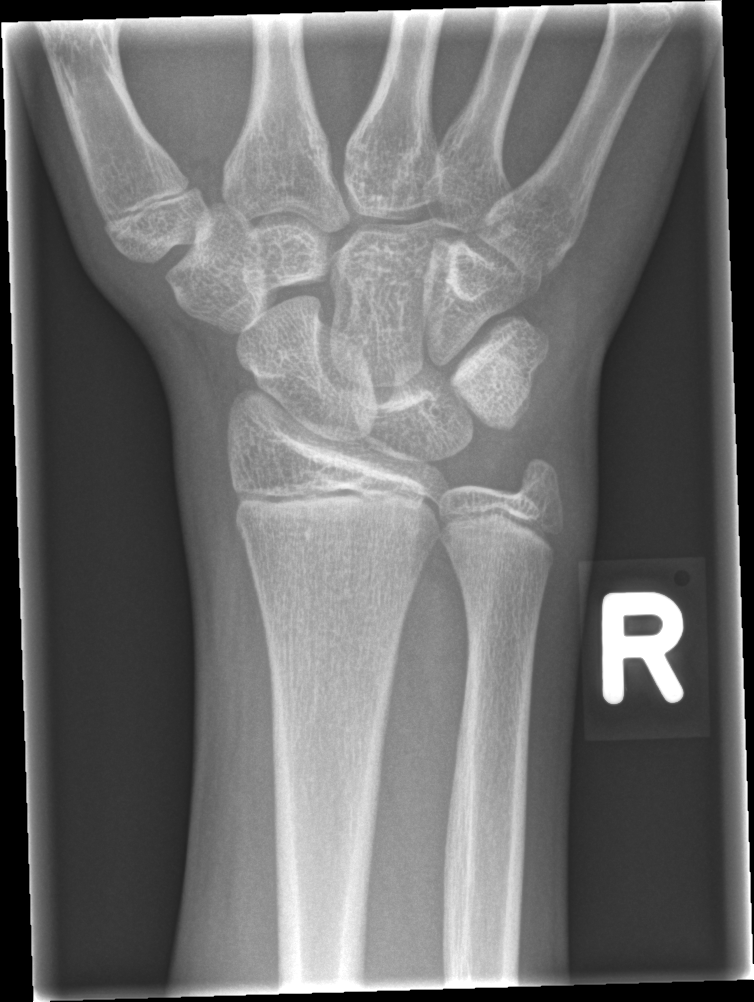

Right wrist plain radiograph of the wrist, AP, male, 14.4 yo, detector: Siemens, image width 108.6 mm, 754 by 1002 pixels
No fracture bounding box.